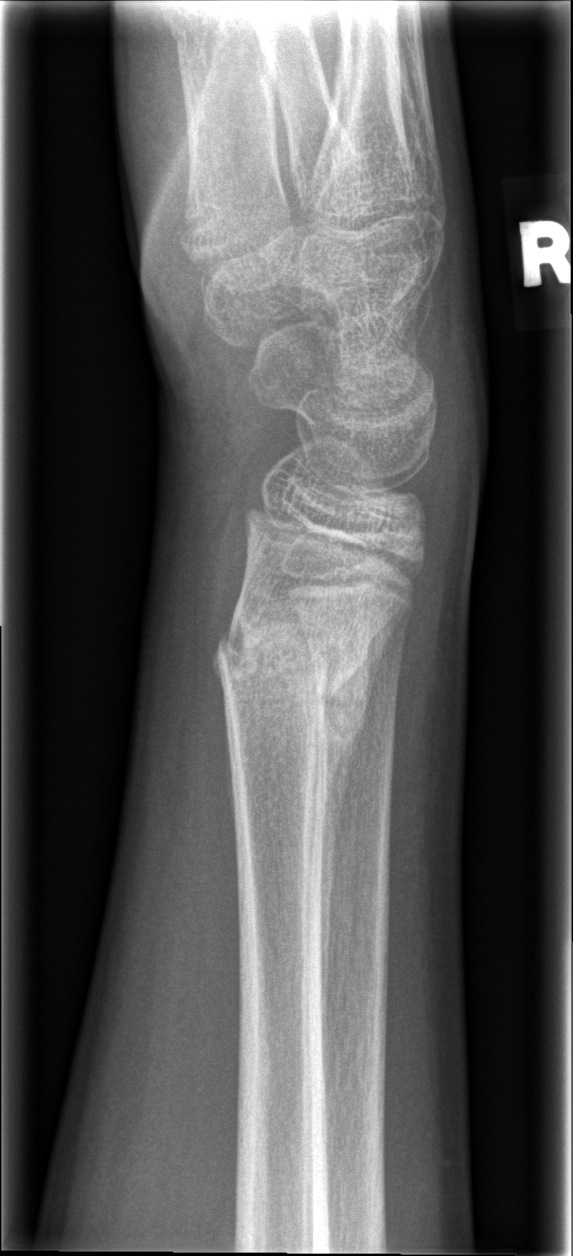
R pediatric wrist radiograph · lateral projection · male, 12.1 yo
Pixel coordinates, top-left origin, xyxy. Osteopenia. AO/OTA classification: 23r-M/3.1; 23u-E/7. One fracture at [211, 594, 375, 719]. Periosteal reaction: [316, 600, 411, 1036].